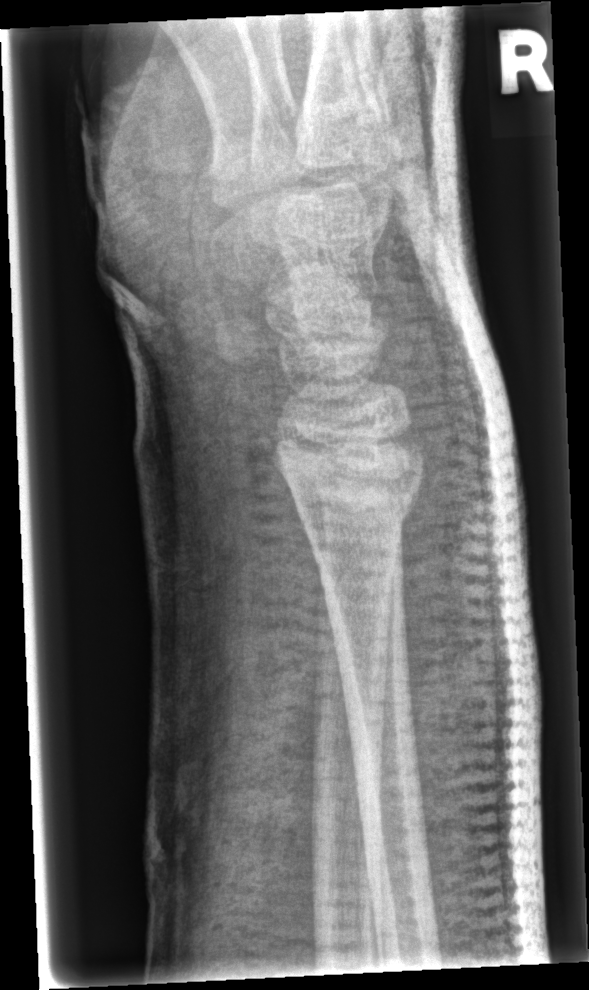
Right wrist XR; lateral view:
AO/OTA = 23r-M/3.1
Bone fracture = 1 @ (291, 457, 420, 554)